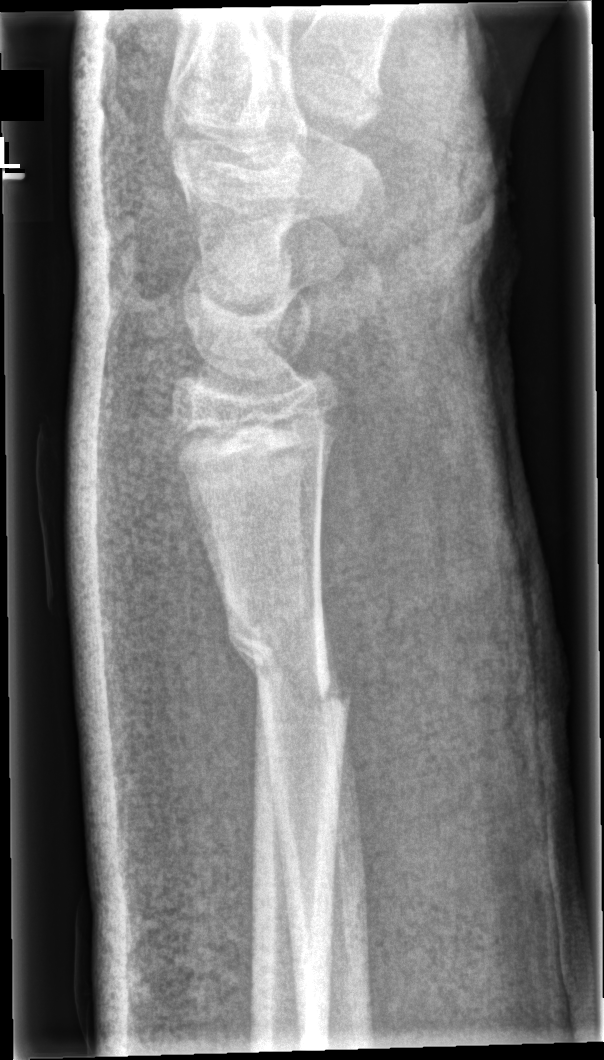 Lateral view; Lt wrist radiograph; follow-up
One Fx at <223,611>-<354,731>.